Lat | L wrist XR | age 11.6 y, female | 503x950.
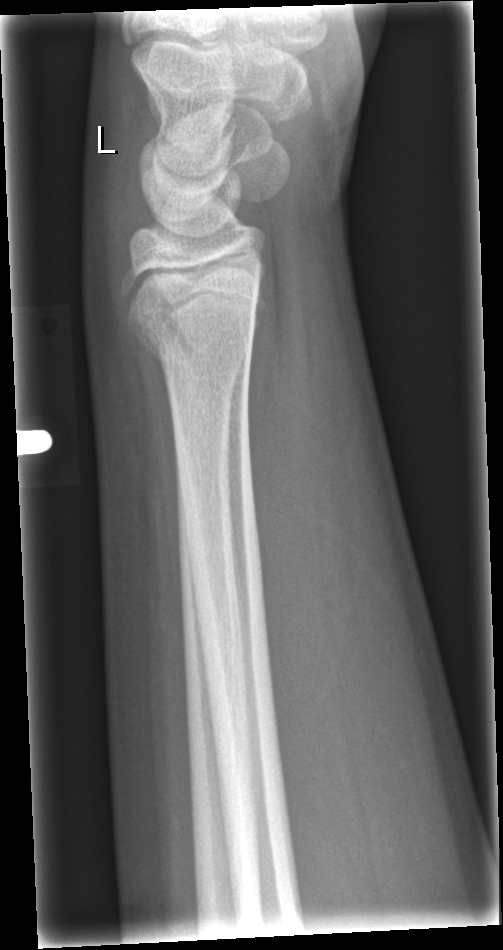

Pixel coordinates, top-left origin, xyxy. Bone fracture identified at 128,311,259,401.